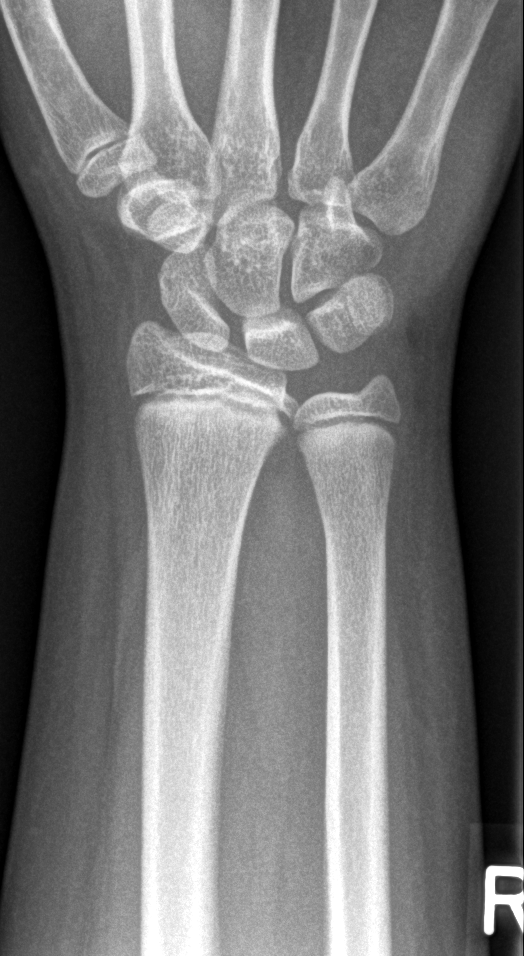
PA/AP; Rt wrist plain film; female, 12.4 yo; presentation radiograph; detector: Siemens
fracture: none labeled